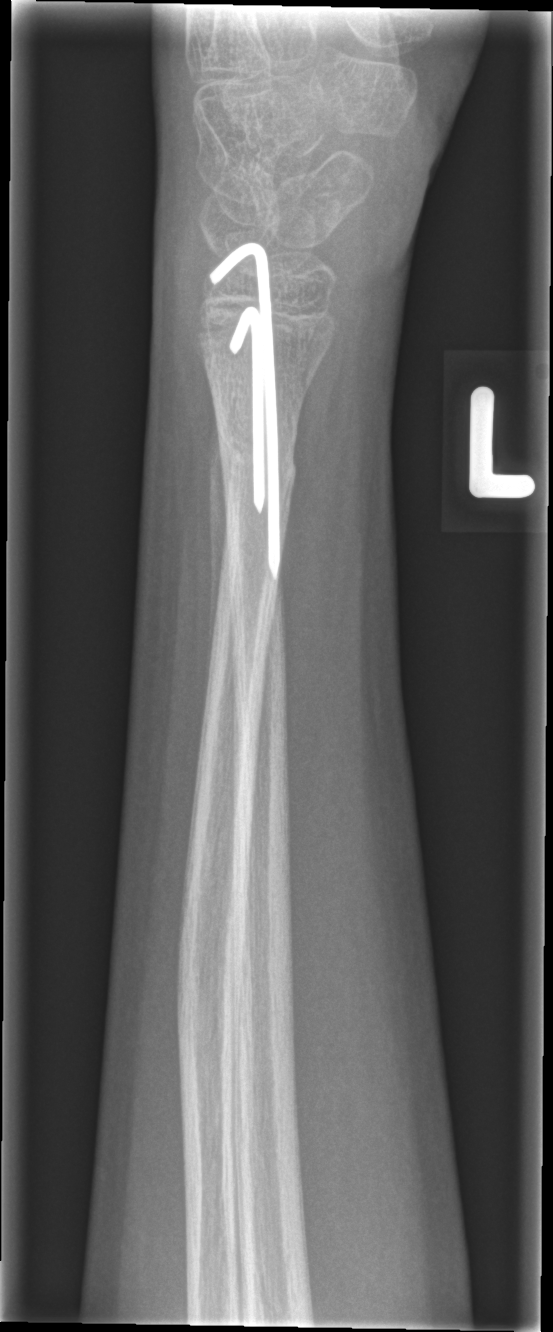
Left pediatric wrist radiograph, lat view, boy, 12.9 yo, follow-up study —
* Pixel coordinates, top-left origin, xyxy.
* Fracture — [211, 417, 303, 506].
* Hardware identified at [213, 251, 278, 585].
* AO code 23r-M/3.1; 23u-M/2.1.